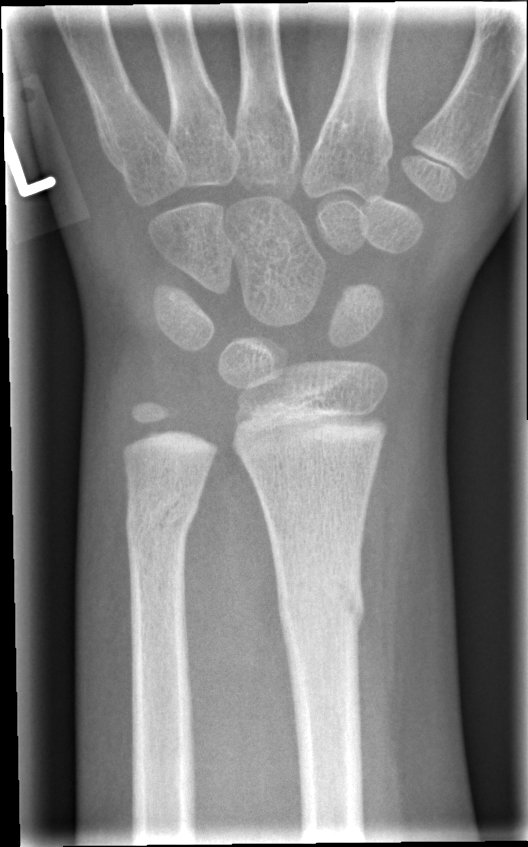
PA/AP view, left wrist XR, pediatric patient (male, age 7.9), image width 76.0 mm:
Pixel coordinates, top-left origin, xyxy. Fracture identified at bbox(272, 562, 368, 647), bbox(122, 488, 202, 556). AO/OTA classification: 23-M/3.1.